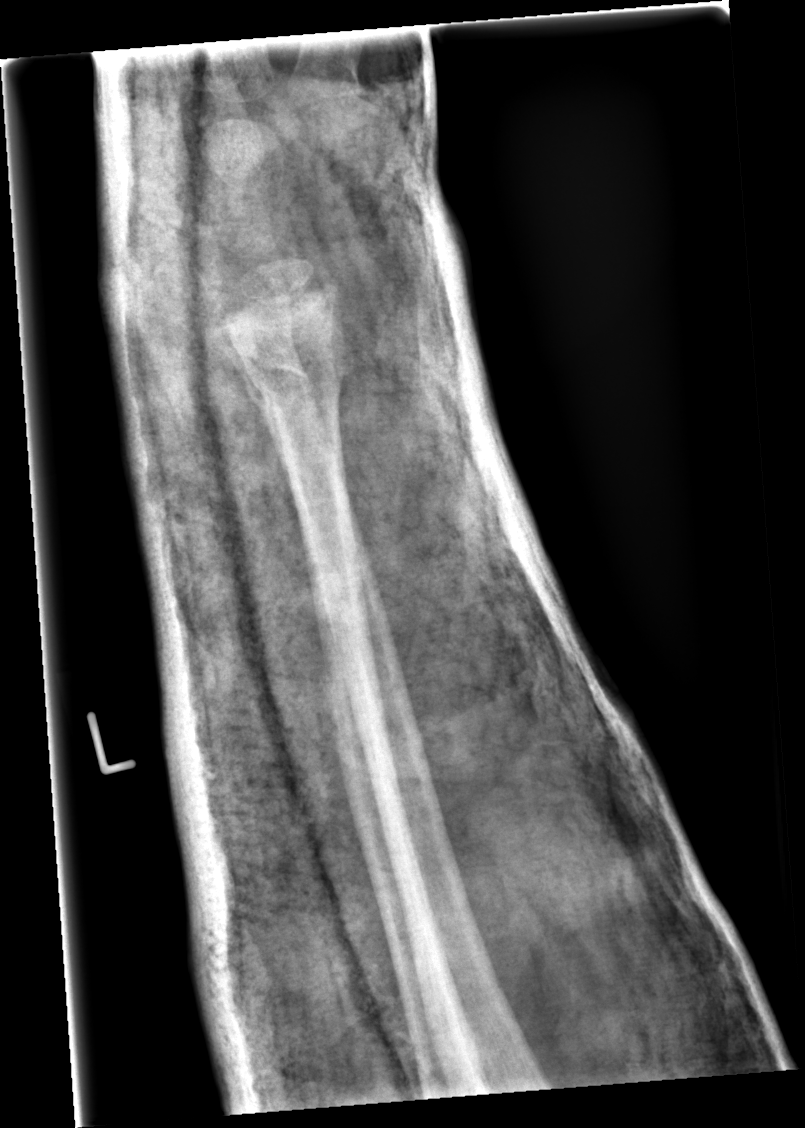
Lateral projection; left wrist pediatric wrist radiograph; cast present; detector: Siemens
Findings: Fracture classified AO/OTA 23r-M/3.1; 23u-M/2.1. Fracture: <238,319>-<348,411>.